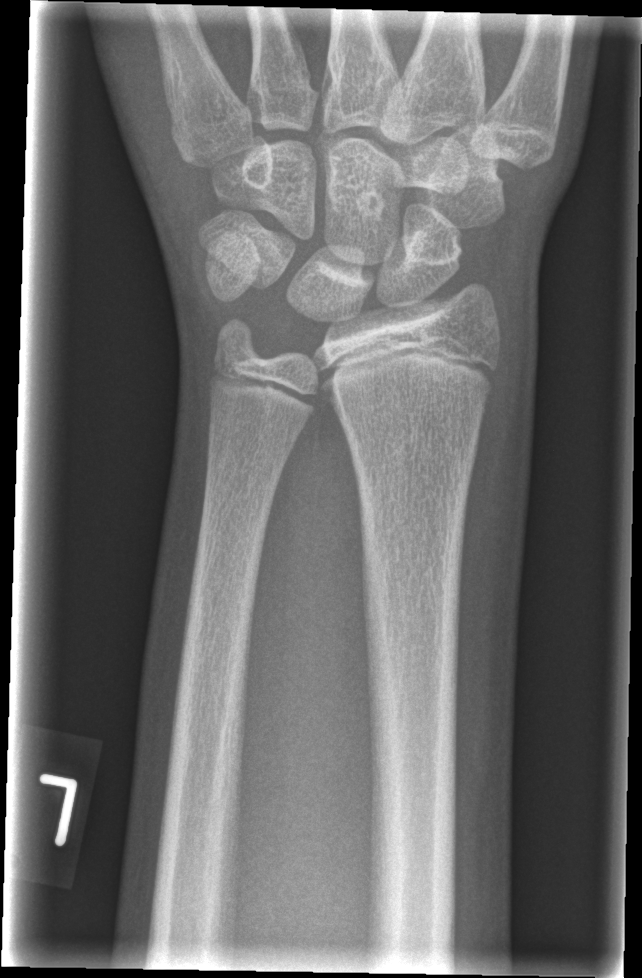 L wrist X-ray, posteroanterior view, pediatric patient (female, age 13.3), index exam
Findings: No fracture bounding box.